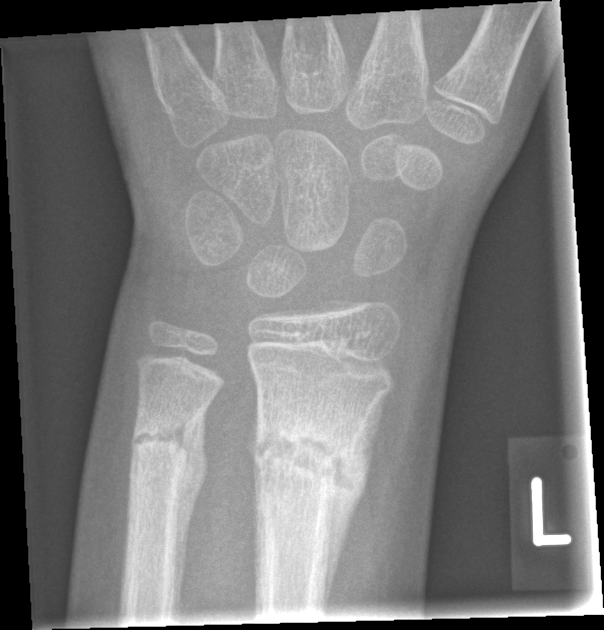
PA/AP | left wrist X-ray | follow-up study | acquired on Siemens —
(boxes as x1,y1,x2,y2 (top-left / bottom-right, pixel units))
bone fracture: bbox(248, 409, 365, 512), bbox(126, 410, 205, 479)
osteopenia: present
AO code: 23-M/3.1
periosteal thickening: 3 @ bbox(317, 395, 385, 618); bbox(171, 406, 209, 619); bbox(247, 398, 260, 461)